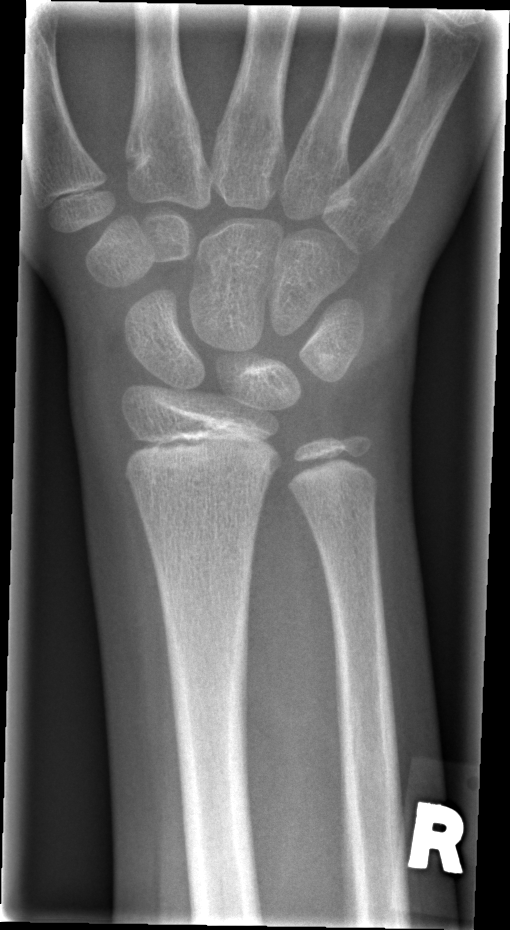

AP projection; Rt pediatric wrist radiograph; pediatric patient (girl, age 8.7); initial study; image size 510x930:
Fracture: none labeled.